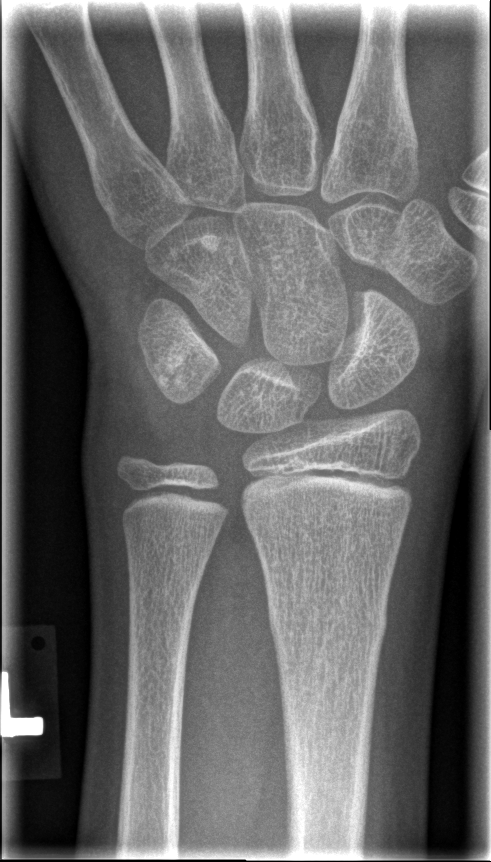
Posteroanterior view · L wrist radiograph · pediatric patient (boy, age 11) · index exam · 491 by 862 pixels —
• Fracture classified AO/OTA 23r-M/2.1.
• Bone fracture: bbox(265, 594, 390, 646).